L plain radiograph of the wrist, AP view, cast present.

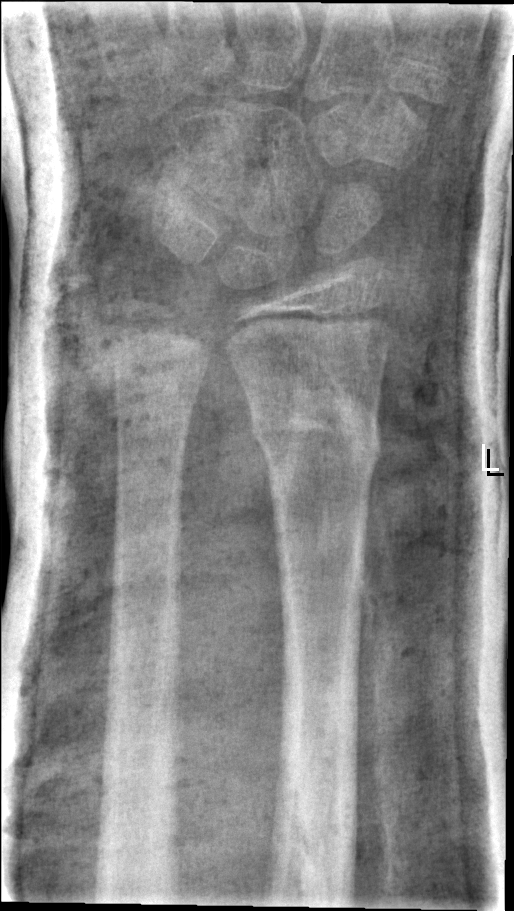
Bone fracture = 247,377,383,475